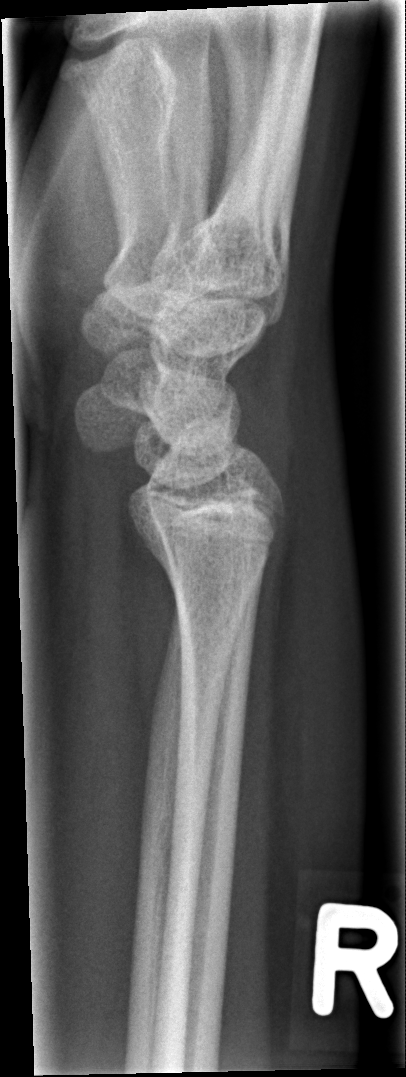 Right wrist plain film · lateral view · 406x1077:
bone fracture = none labeled